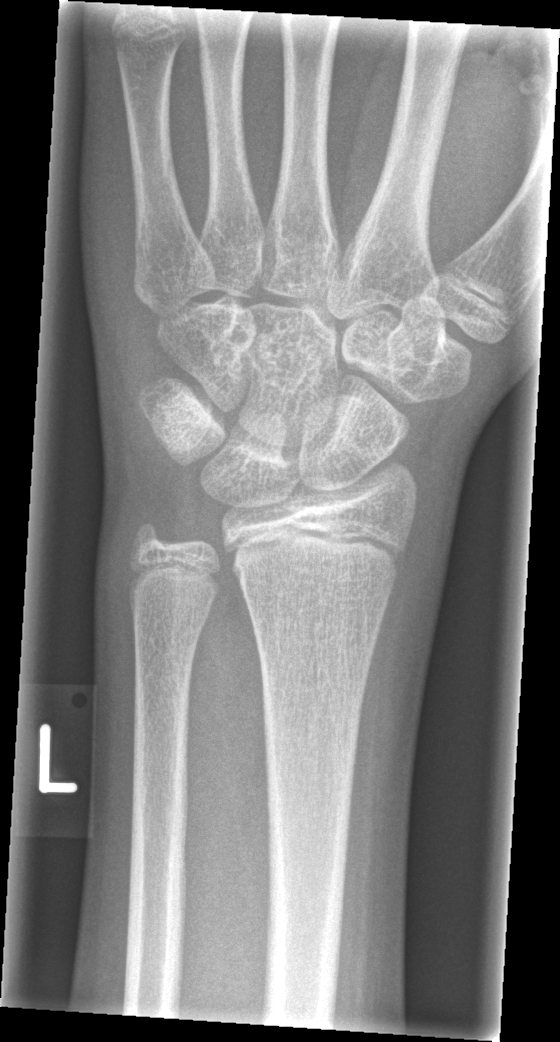

PA/AP projection | left wrist XR | presentation radiograph | image width 80.6 mm | 560x1042:
* Fracture: none labeled.